Lateral · left wrist X-ray · initial study · equivocal findings · 431x712:

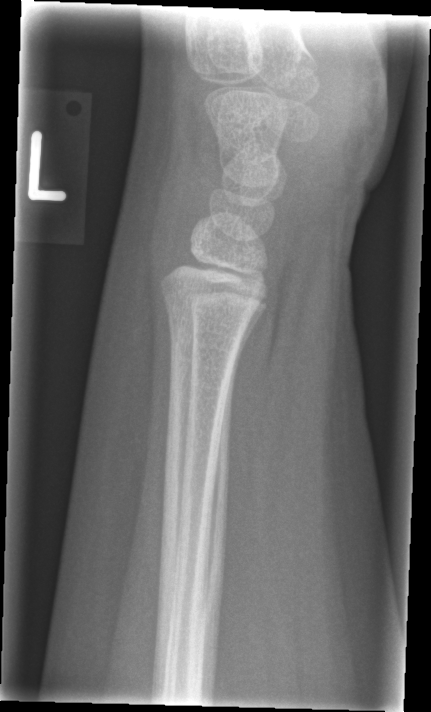

FINDINGS: Fx: none.